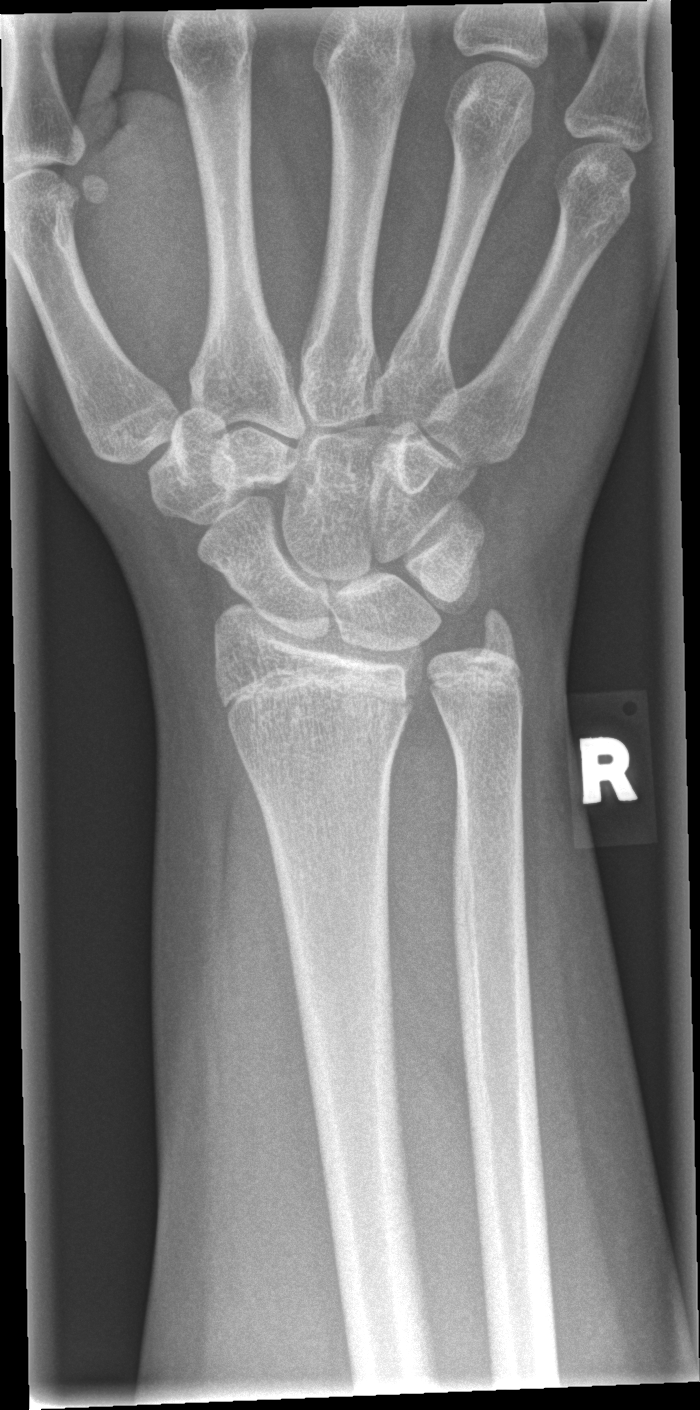
AP projection | R wrist X-ray.
Q: Is there a fracture?
A: No fracture labeled